PA/AP view | L wrist plain film | age 9.7 y, female | index exam.

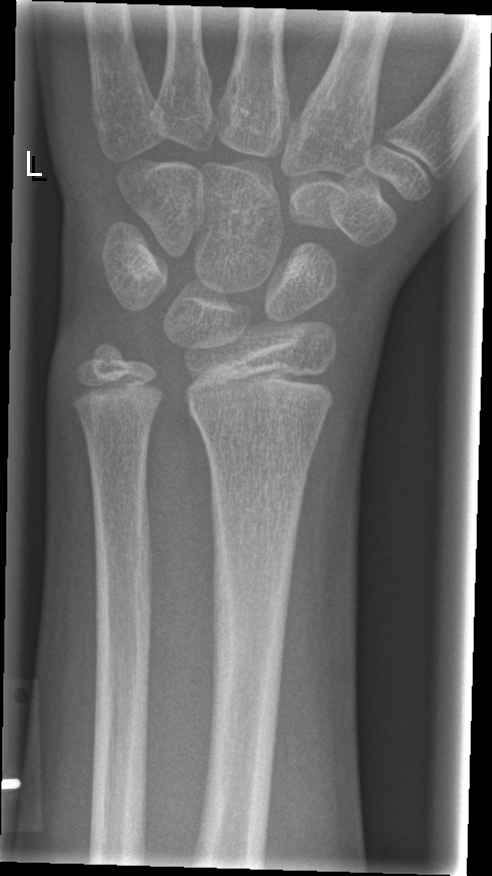 No Fx annotated.